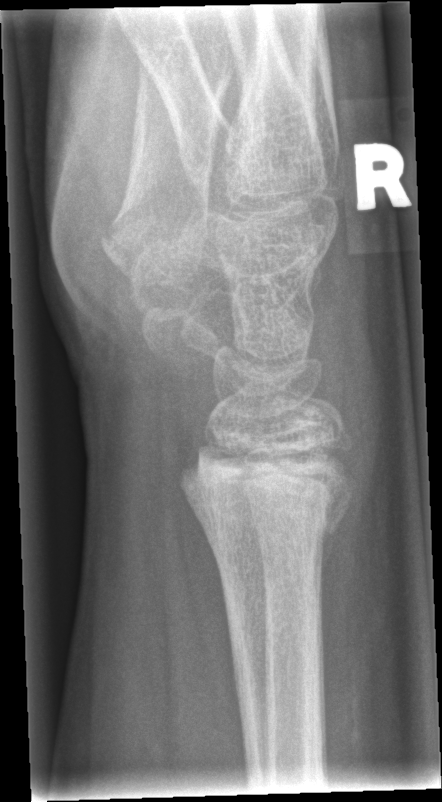
Lateral view; R pediatric wrist radiograph; 11.7y M; image width 63.6 mm.
• Bounding boxes in image-pixel xyxy.
• AO code 23r-E/2.1; 23u-E/7.
• Fracture: (left=175, top=436, right=359, bottom=550).
• Osteopenia.
• Periosteal reaction: (left=316, top=523, right=341, bottom=635).